L wrist plain film · PA/AP view · pediatric patient (male, age 6) —
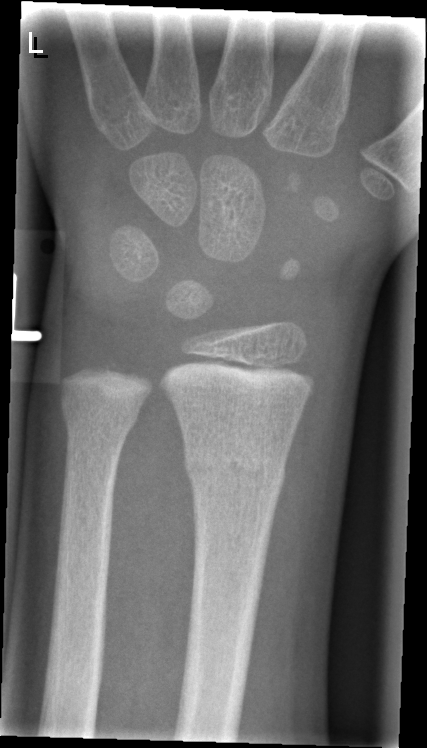
{
  "_coords": "bounding boxes in image-pixel xyxy",
  "ao": "23-M/2.1",
  "fracture": "2 @ 181 438 288 495\n  56 392 144 443"
}